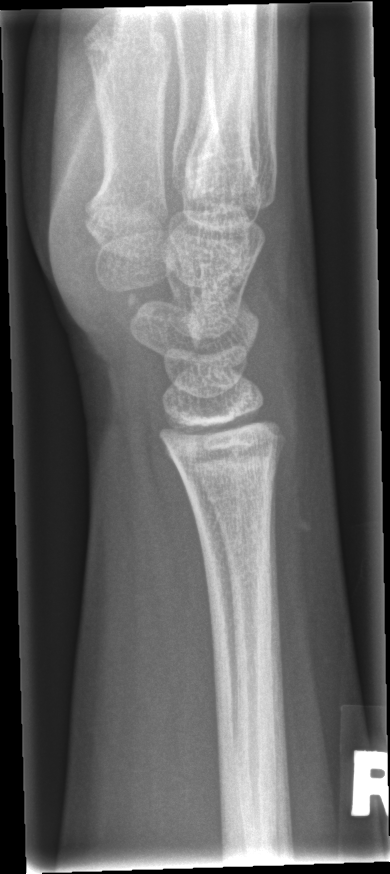
Rt plain radiograph of the wrist, lateral view, pediatric patient (girl, age 9.5), detector: Siemens
- No fracture annotation.